Frontal projection · left wrist X-ray · female, 11.9 yo · index exam · acquired on Siemens: 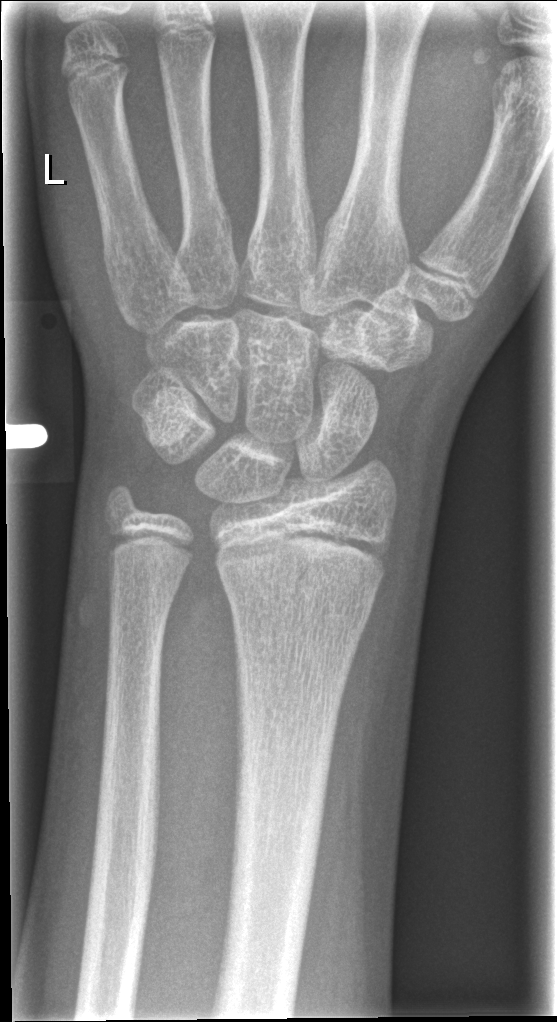

Fx: 1 @ 224,573,379,635